Right wrist radiograph | frontal view | in cast | 586 by 757 pixels.

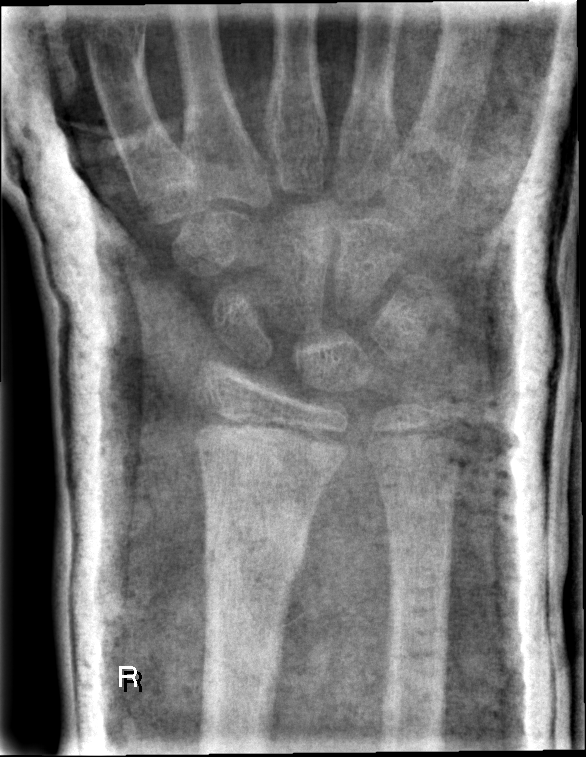 Coordinates are [x1, y1, x2, y2] in image pixels. AO/OTA classification: 23r-M/3.1; 23u-E/7. Fx identified at (left=200, top=548, right=306, bottom=600).